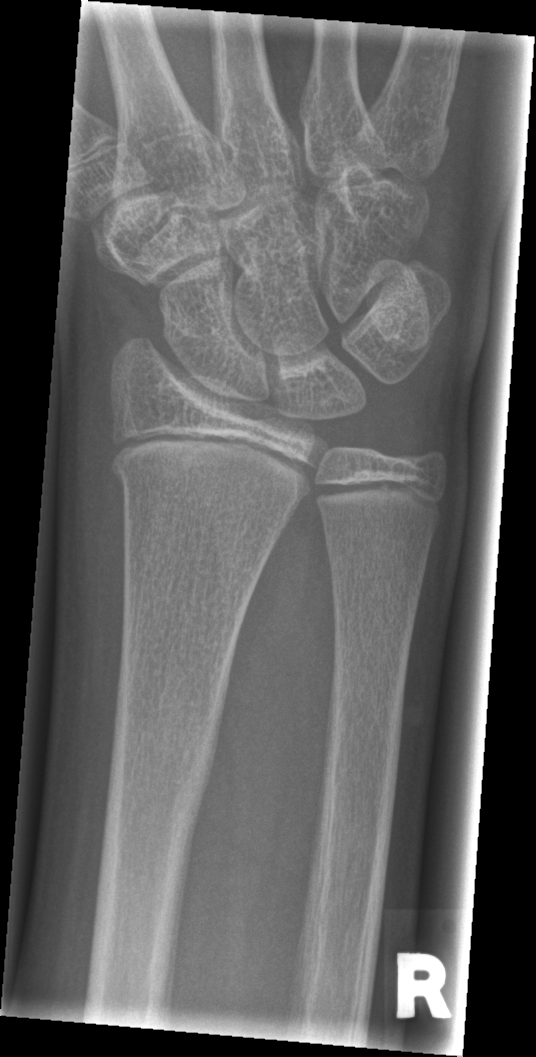
PA · Rt wrist X-ray —
Fx = 1 @ 107,436,302,523
AO/OTA = 23r-M/2.1